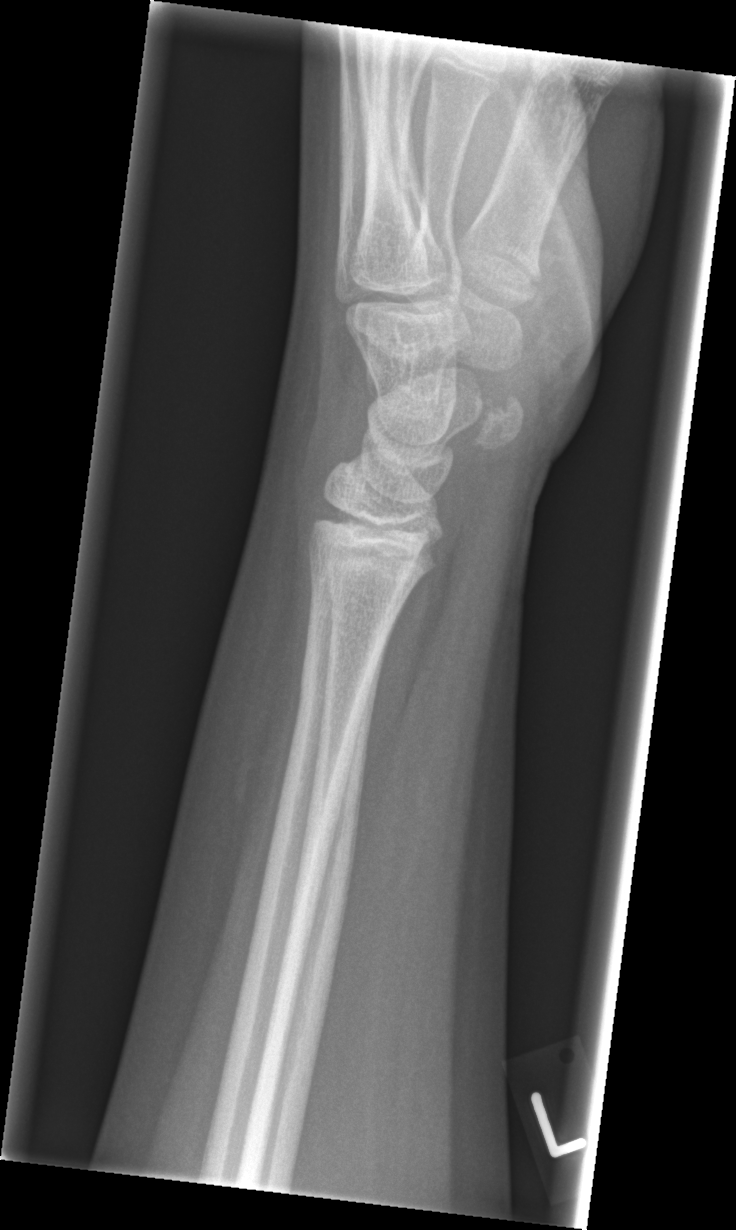

L plain radiograph of the wrist, lateral projection, 736 by 1230 pixels
- One fracture at (294, 643, 388, 725).